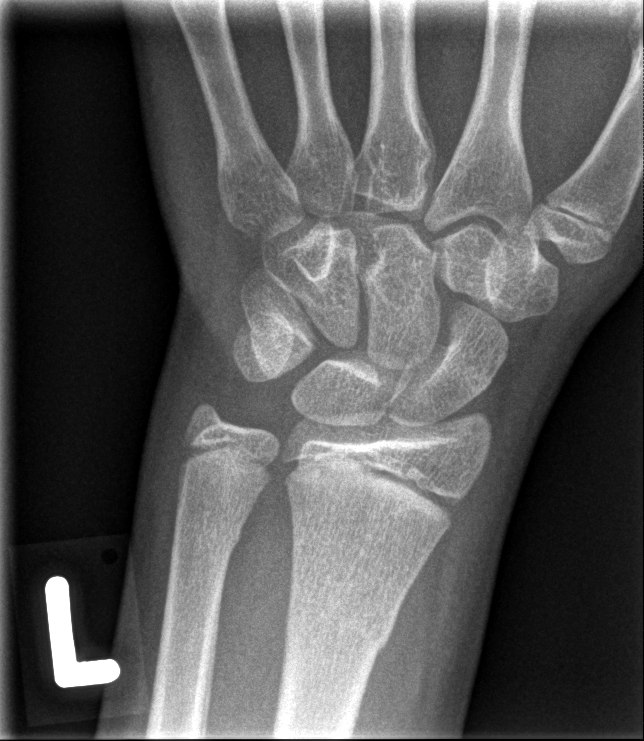

Left wrist pediatric wrist radiograph, AP, presentation radiograph
Coordinates are [x1, y1, x2, y2] in image pixels. Fx: [x1=281, y1=598, x2=397, y2=661] [x1=167, y1=515, x2=244, y2=560]. Fracture classified AO/OTA 23-M/2.1.